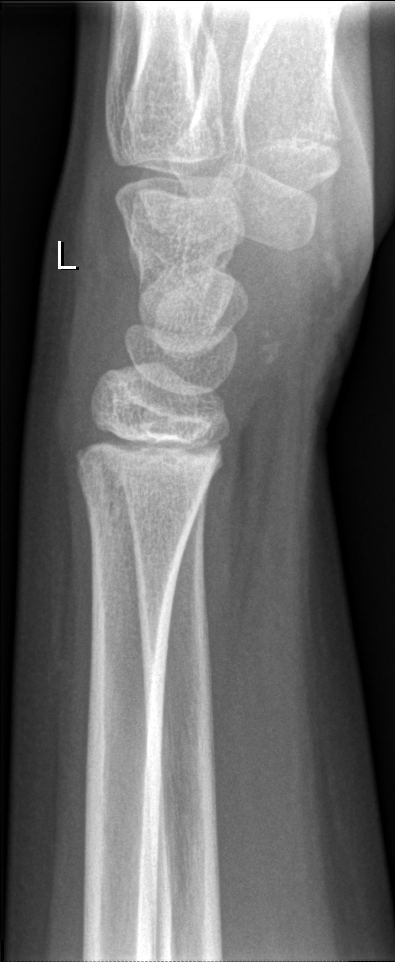
Left wrist radiograph · lateral · pediatric patient (male, age 12.1) · diagnosis uncertain
FINDINGS — Fracture identified at 71,460,203,537. AO code 23r-M/2.1.